Right wrist plain film; lateral projection —
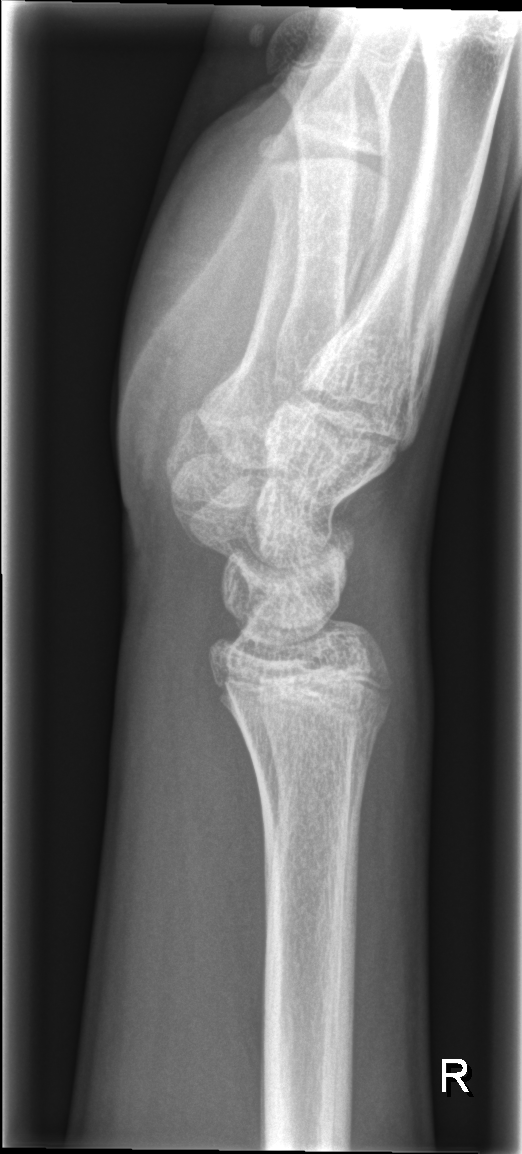
No Fx annotated.